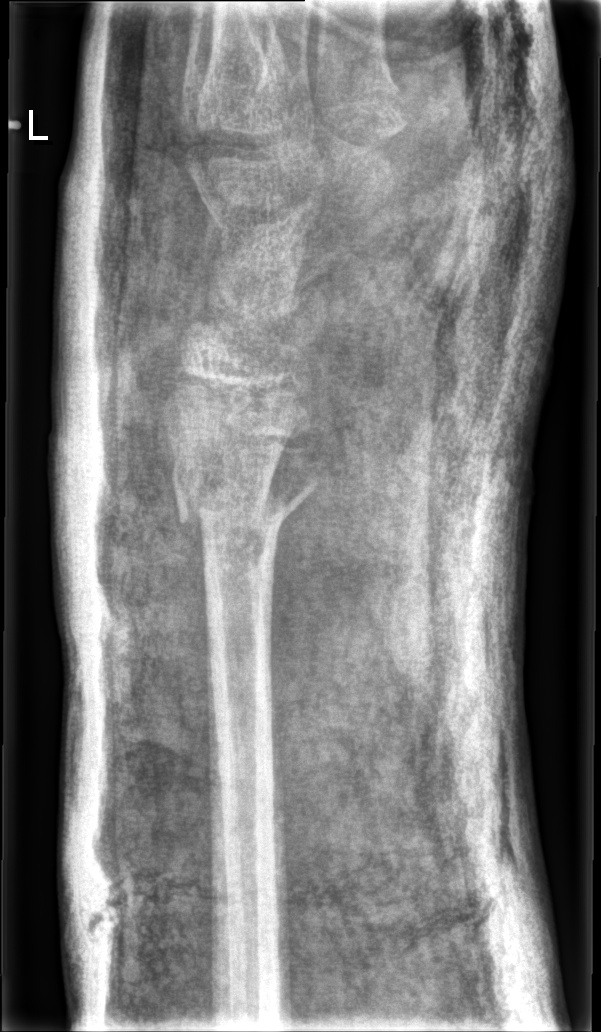
Lateral projection | L plain radiograph of the wrist | 13.4-year-old male | cast present | image width 86.5 mm
AO code: 23-M/3.1; 23u-E/7
Fx: [171, 459, 322, 552]